AP projection; left wrist X-ray; 6.9y M; cast in situ; acquired on Siemens; image size 820x934.
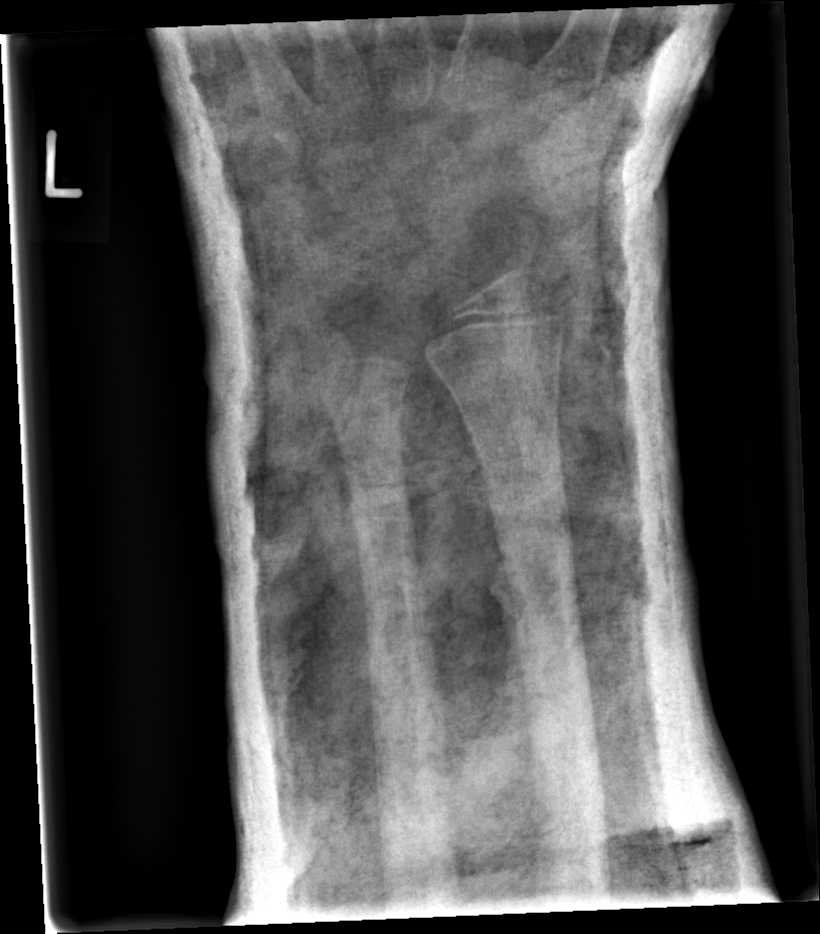
Fx — [x1=471, y1=451, x2=580, y2=559], [x1=338, y1=461, x2=418, y2=547].